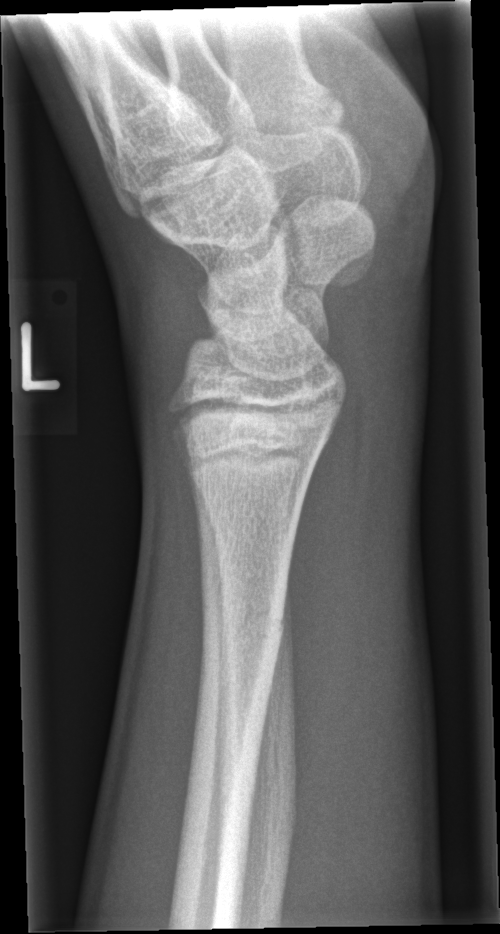 Left wrist X-ray | lat | 13.9-year-old male | 500 by 934 pixels —
FINDINGS — Fracture identified at <193,587>-<289,668>.